Lateral view · left wrist X-ray · age 10.2 y, boy · imaged through cast · image width 103.7 mm —
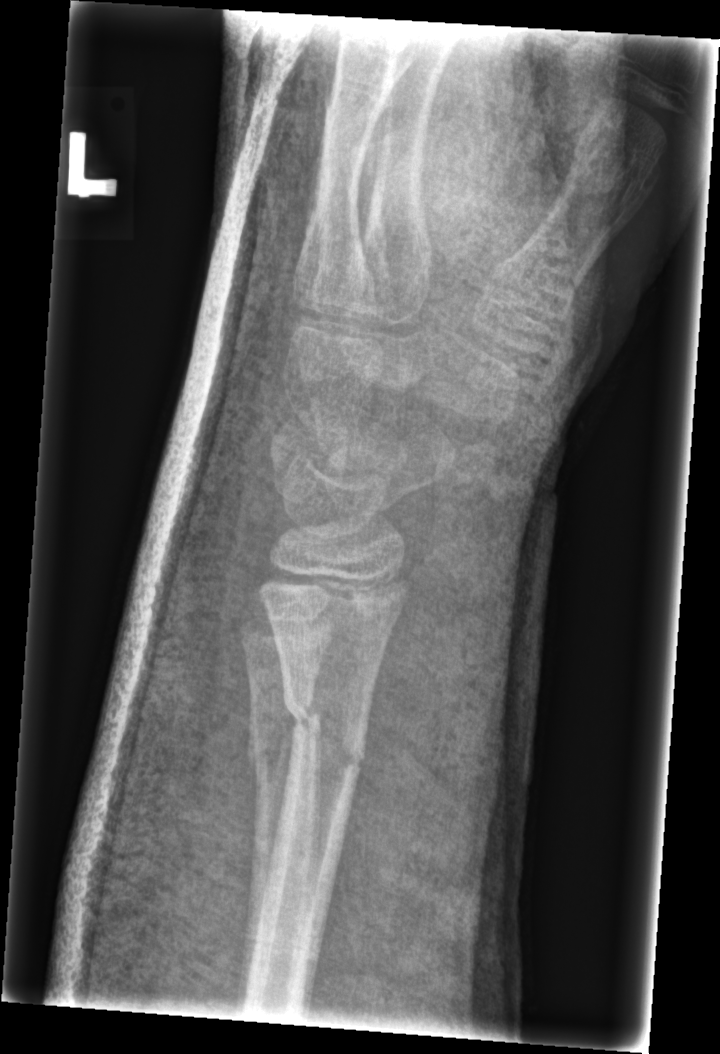
AO/OTA classification: 23-M/3.1.
Two bone fractures at 270,686,380,760
  244,698,315,783.